Frontal · R wrist radiograph · cast present · image width 98.4 mm 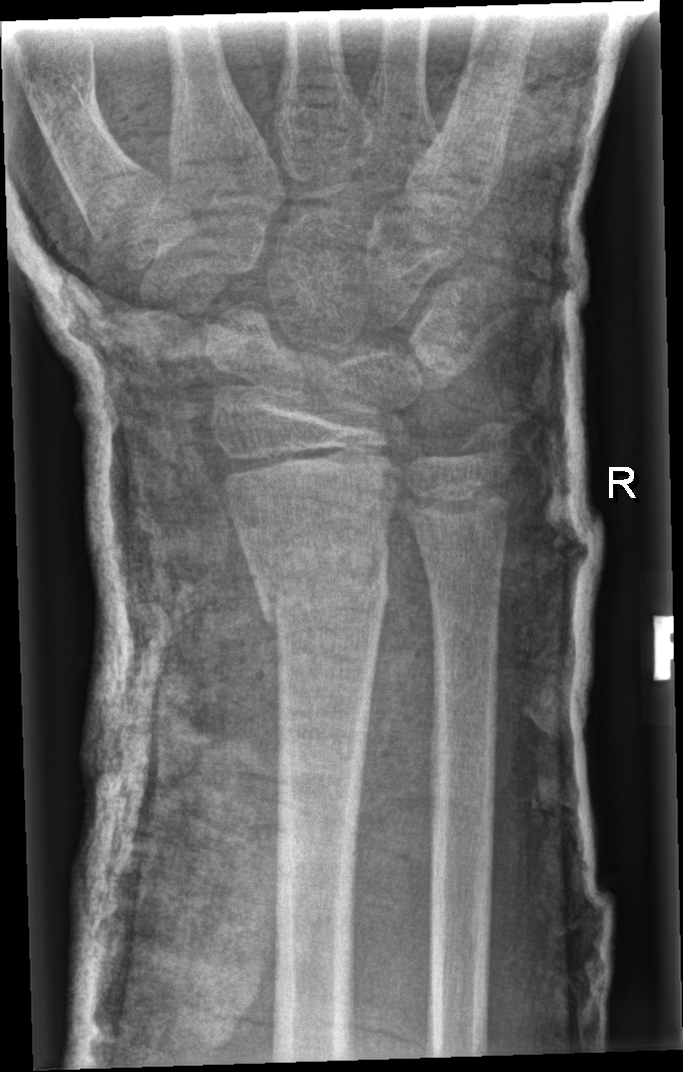
• Boxes as x1,y1,x2,y2 (top-left / bottom-right, pixel units).
• Two bone fractures at [x1=248, y1=526, x2=393, y2=631], [x1=454, y1=411, x2=519, y2=475].